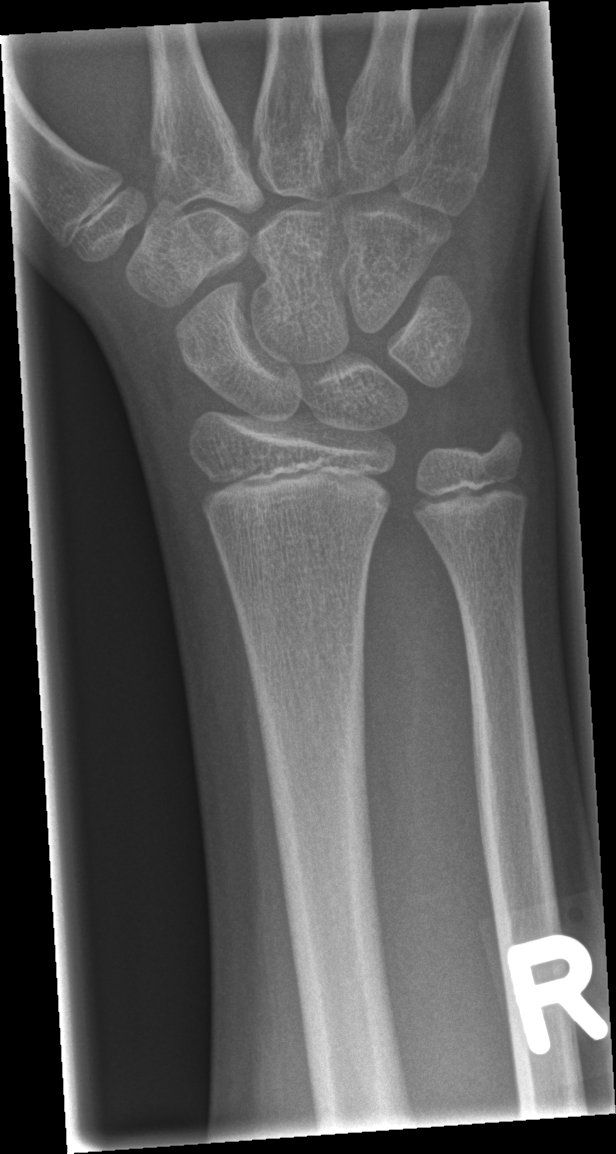

AP view | right pediatric wrist radiograph | 11.2-year-old boy
- Fracture: none labeled.